Rt plain radiograph of the wrist · lat · cast present: 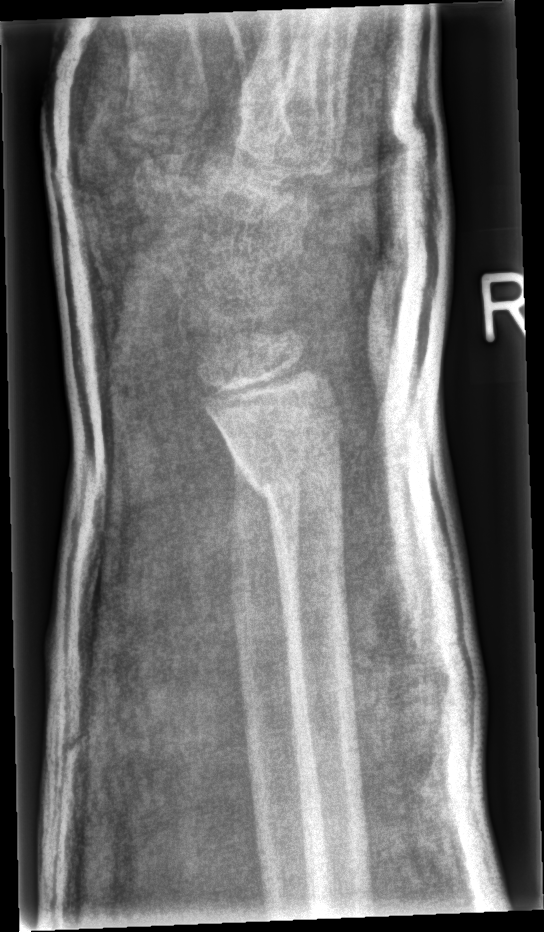

FINDINGS: Fx — [x1=223, y1=424, x2=348, y2=522]. AO/OTA classification: 23-M/2.1.